Right plain radiograph of the wrist | lat view | 16.2-year-old boy | follow-up study:

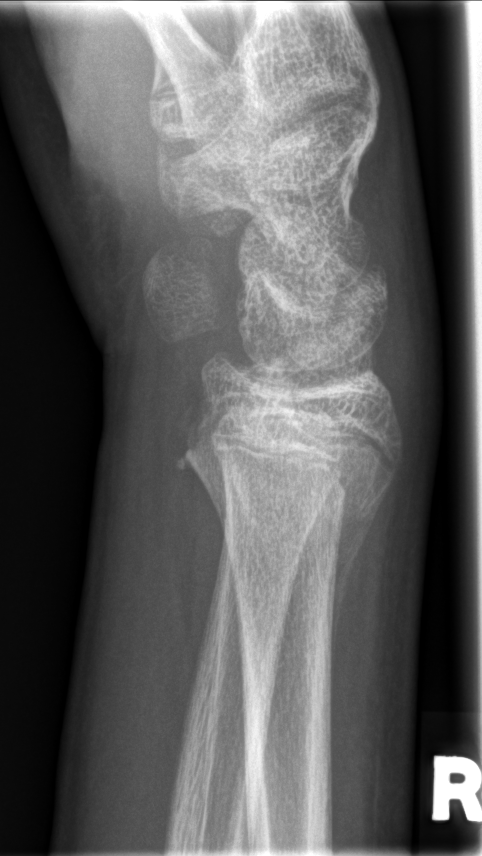 Osteopenia = present
AO code = 23r-E/2.1; 23u-E/7
Fracture = [166, 395, 410, 566]